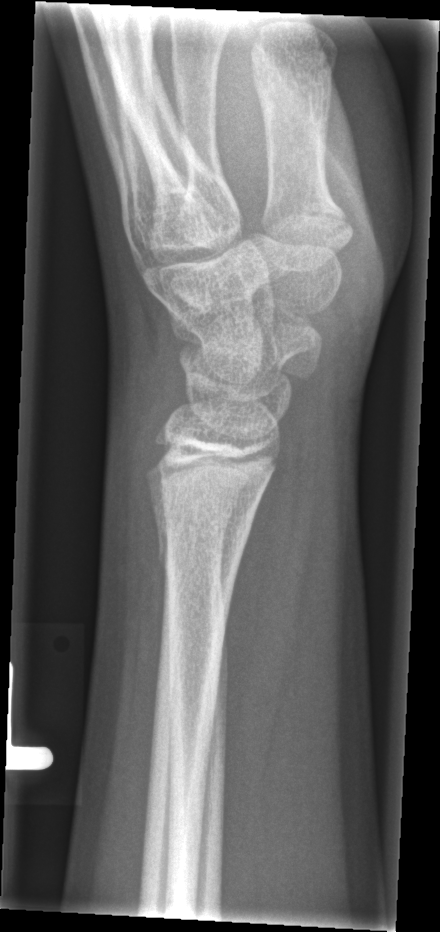

Lt plain radiograph of the wrist | lat view | 440 by 932 pixels —
Fracture: 1 @ <155,520>-<245,583>